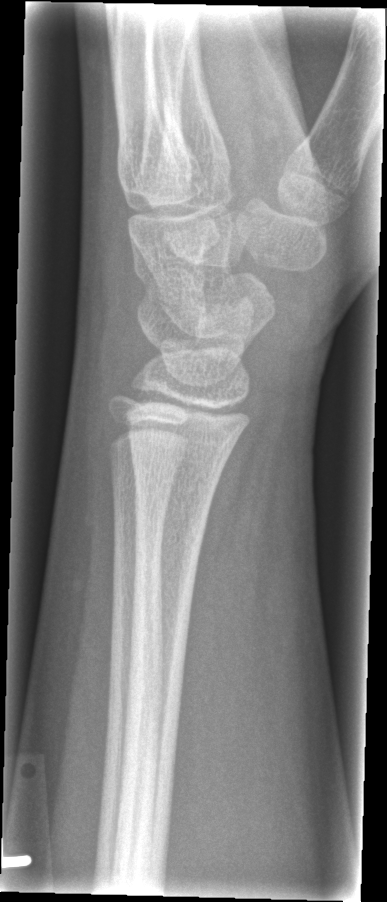
Left wrist pediatric wrist radiograph, lat projection, presentation radiograph, image 55.7 mm wide —
Fx: none labeled